Lat view · R pediatric wrist radiograph · in cast
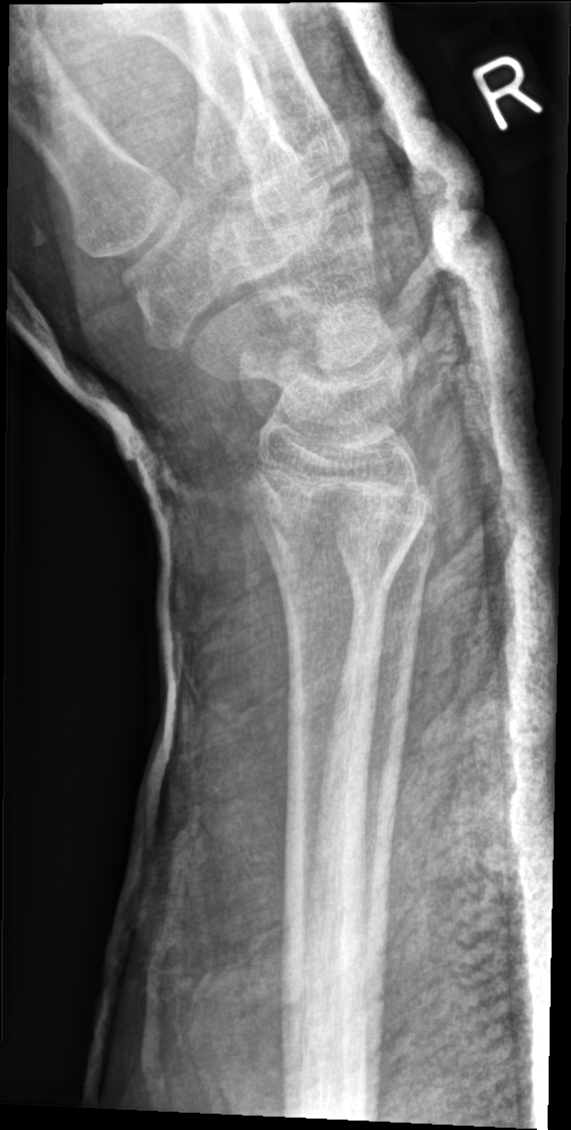 FINDINGS: Fracture classified AO/OTA 23r-M/3.1; 23u-E/7. Fracture — (left=233, top=458, right=431, bottom=606).